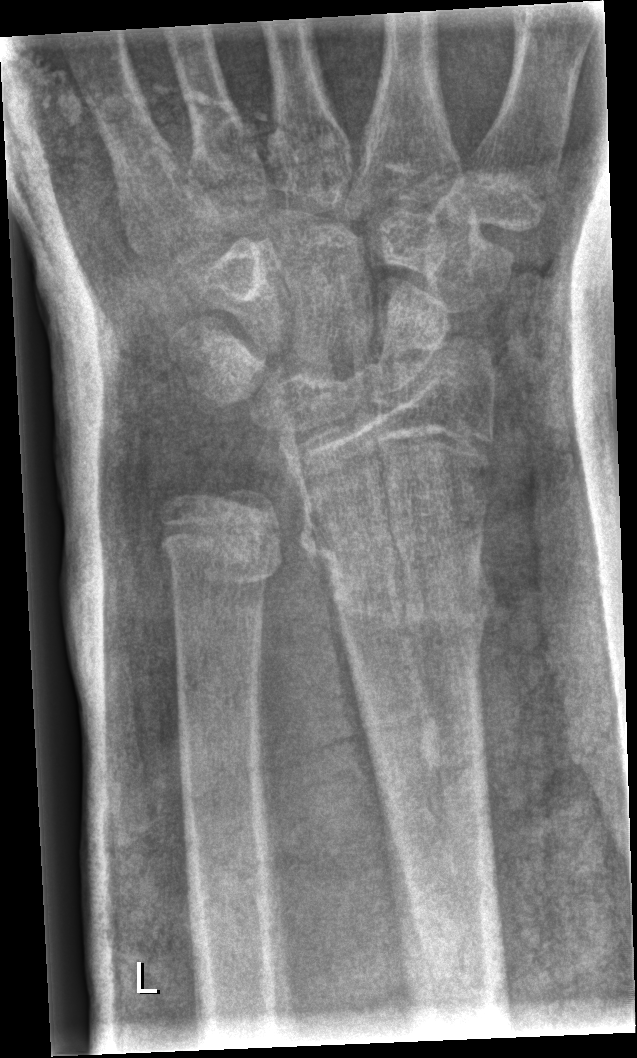 Left plain radiograph of the wrist · posteroanterior projection · pediatric patient (girl, age 11.7) · Siemens
Fx = 2 @ (left=297, top=500, right=498, bottom=648), (left=155, top=509, right=287, bottom=597)